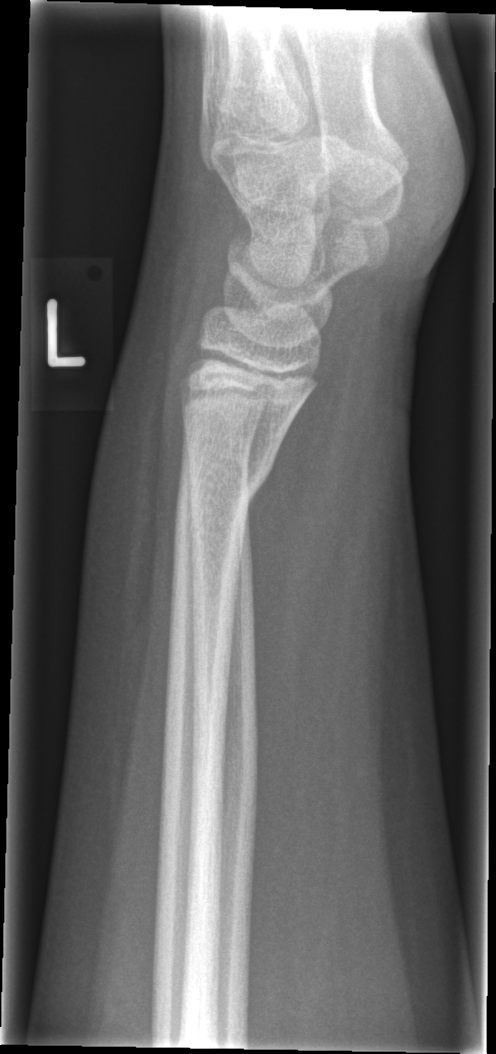
Lateral; left wrist plain film.
AO code: 23r-M/2.1
Fx: 1 @ <170,456>-<280,536>